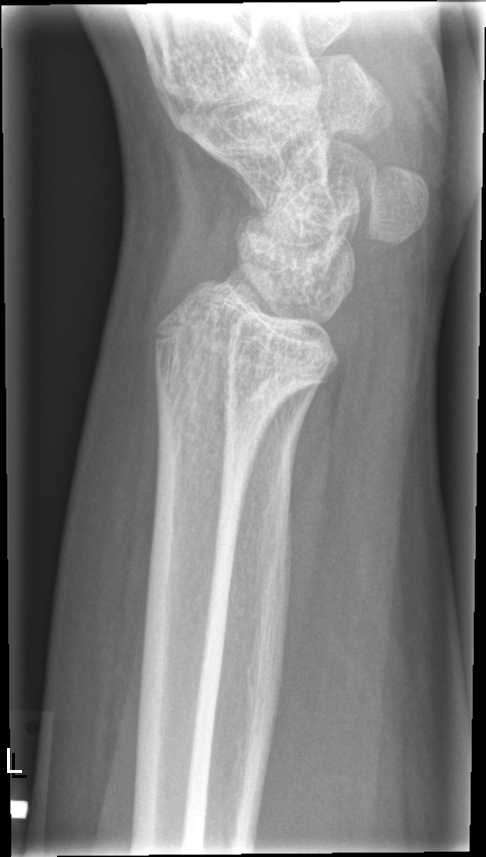 Lateral projection | left wrist radiograph | 14.8-year-old girl | presentation radiograph.
- No fracture annotation.